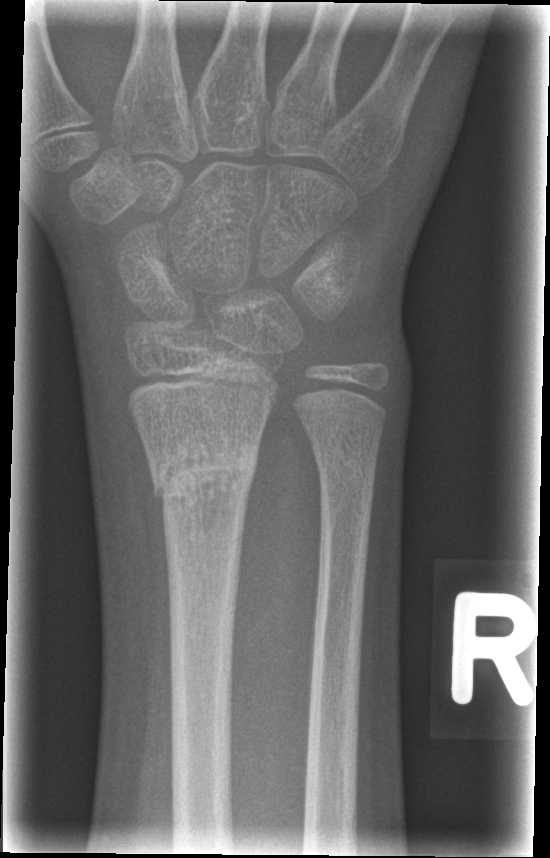
Right pediatric wrist radiograph · PA/AP projection · pediatric patient (girl, age 9.9) —
AO code = 23r-M/2.1; 23u-E/7
Fracture = (left=146, top=436, right=260, bottom=516), (left=314, top=439, right=379, bottom=487)
Osteopenia = present